Right wrist XR; AP view; 9.6y F; acquired on Siemens; 70.6 mm image width; 490 x 883 px

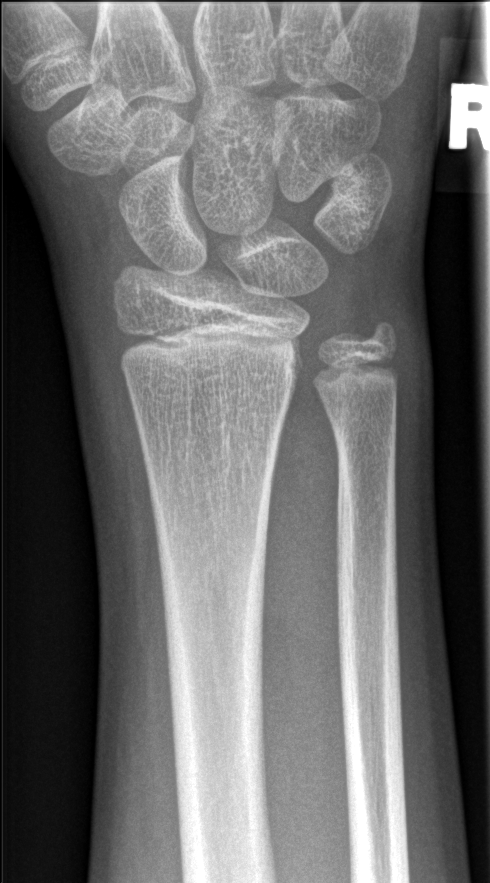
No fracture labeled.